Frontal | Rt plain radiograph of the wrist | 10.8y M | in cast —

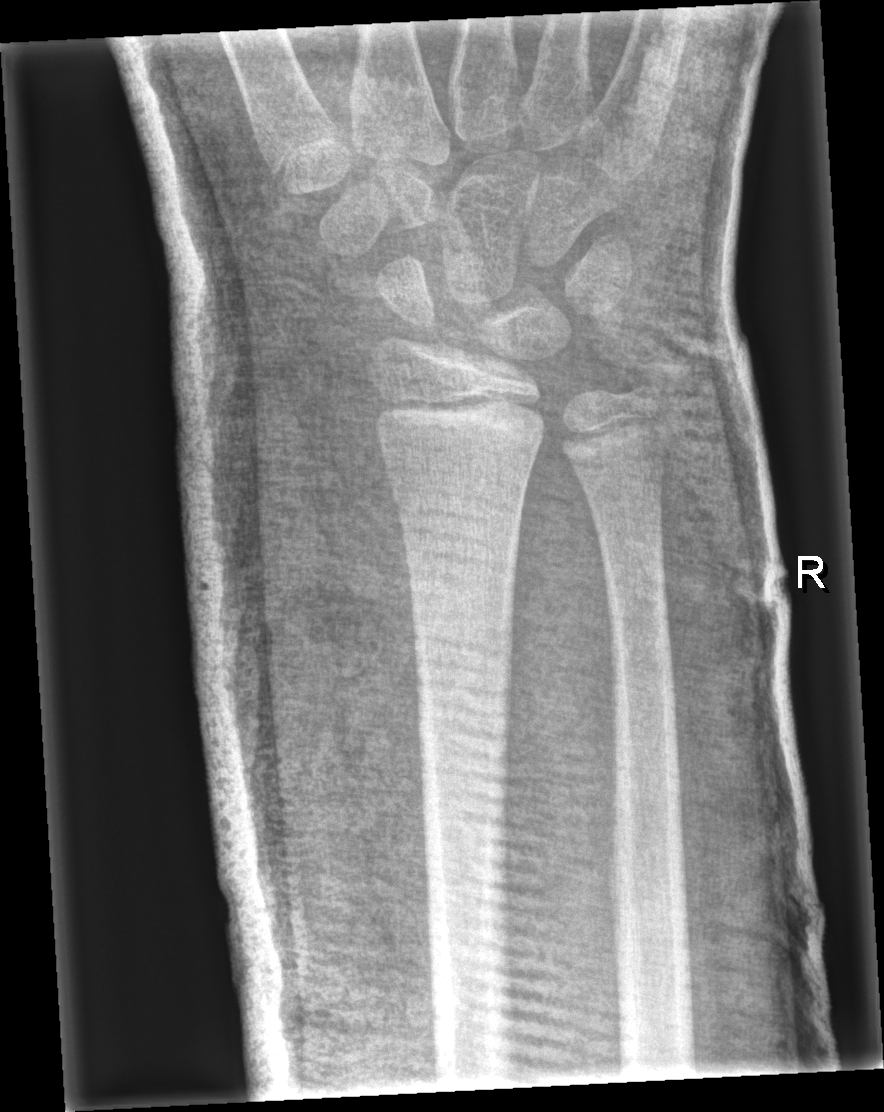

Fx: present but not clearly seen in this view.
AO code 23r-E/2.1.